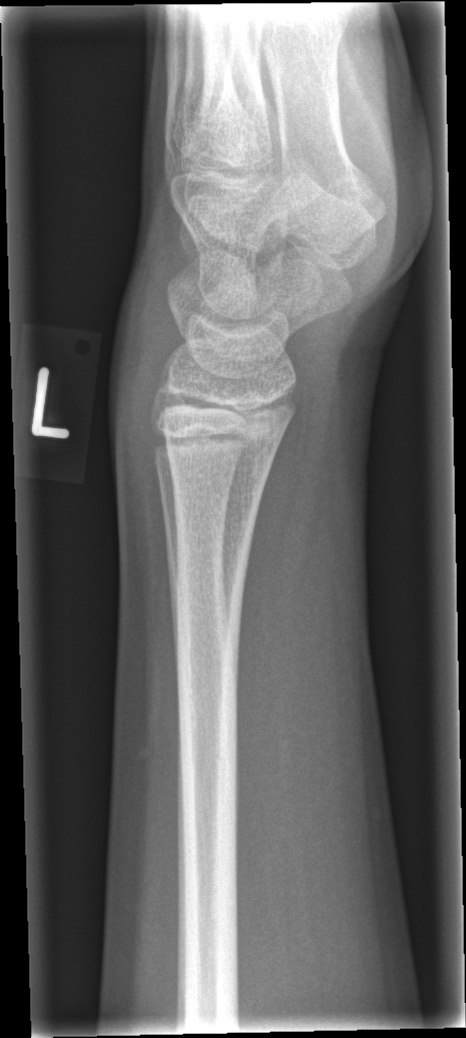 L pediatric wrist radiograph · lateral projection · 12.2-year-old girl · initial study · 466 by 1038 pixels —
Q: Any fracture seen?
A: Fracture: none labeled